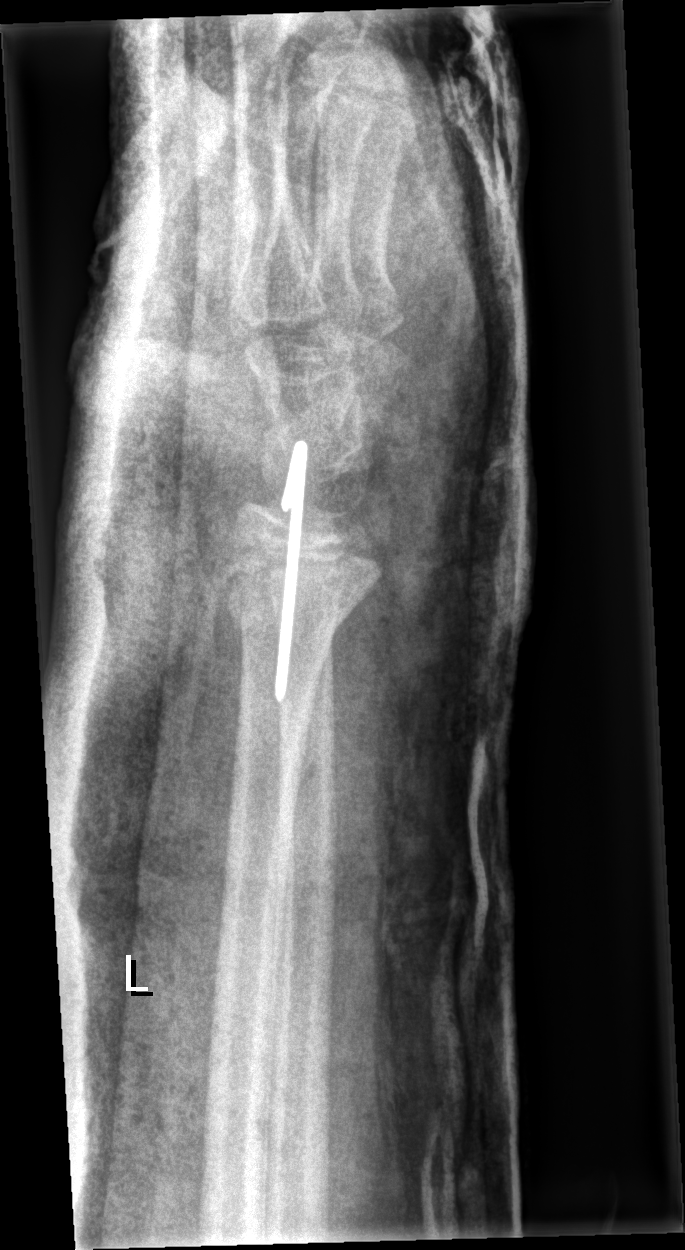
L wrist XR; lateral; image 98.6 mm wide:
metal: 1 @ (left=273, top=438, right=309, bottom=706)
bone fracture: 1 @ (left=209, top=543, right=386, bottom=646)
AO classification: 23r-E/2.1